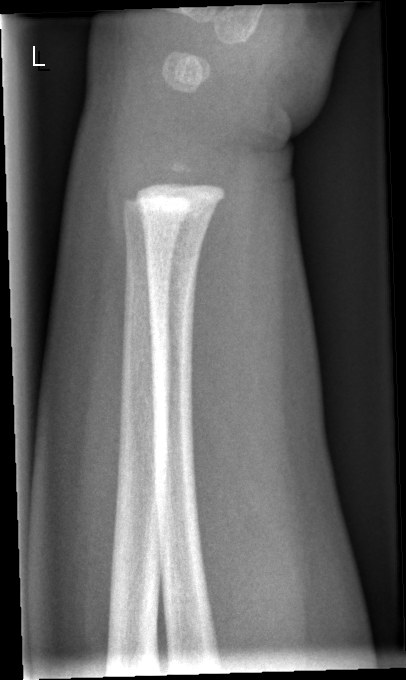 Lateral view, left wrist plain radiograph of the wrist —
{
  "fracture": "none labeled"
}